Rt plain radiograph of the wrist; frontal; 862 x 1106 px 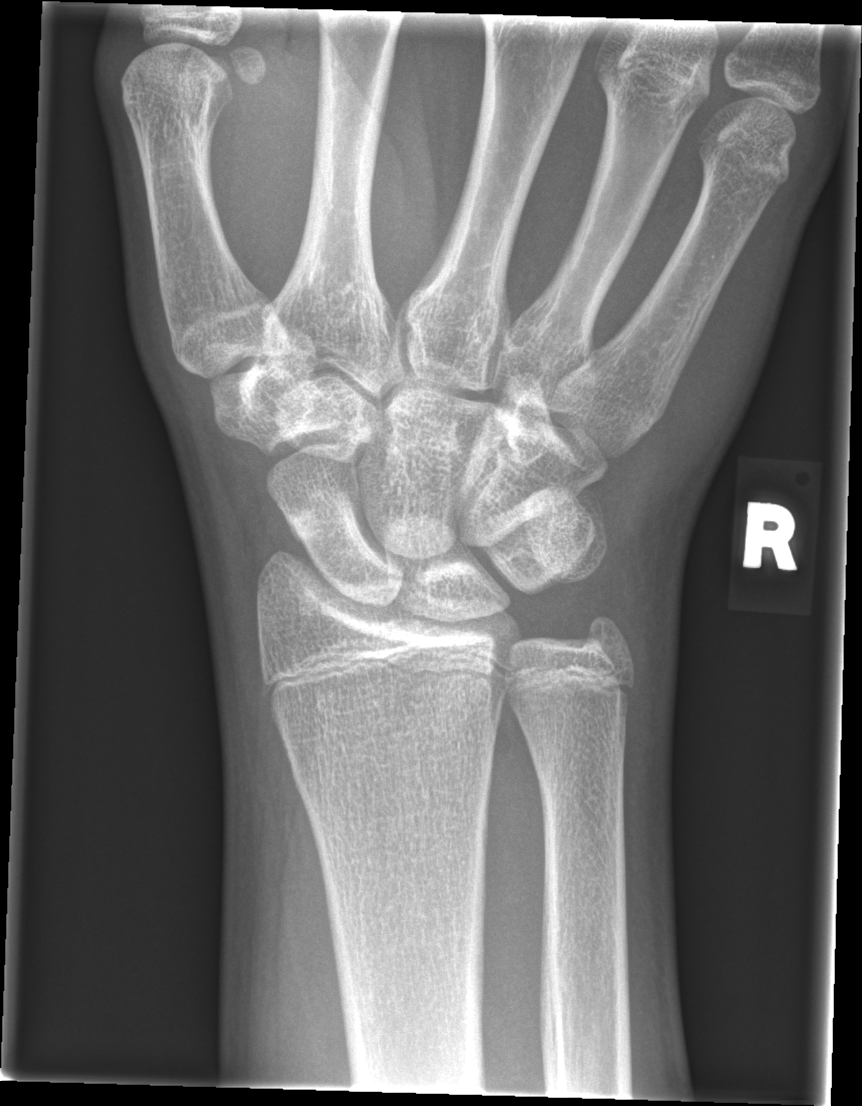
Coordinates are [x1, y1, x2, y2] in image pixels. AO/OTA classification: 72B(b). Fracture identified at bbox(280, 493, 379, 546).